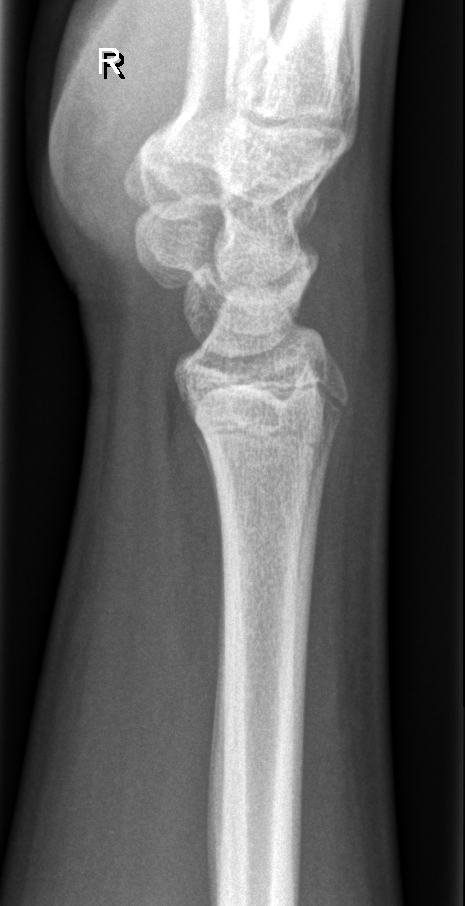

Right plain radiograph of the wrist; lat; age 15.3 y, male; detector: Siemens:
fracture: none labeled